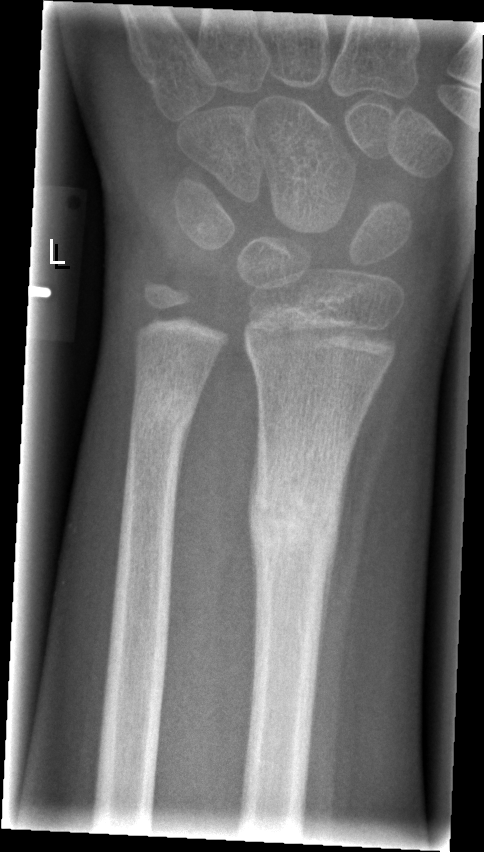 Lt pediatric wrist radiograph; PA view; male, 8 yo
osteopenia: present
fracture: 2 @ 242,461,352,568 | 125,383,204,457